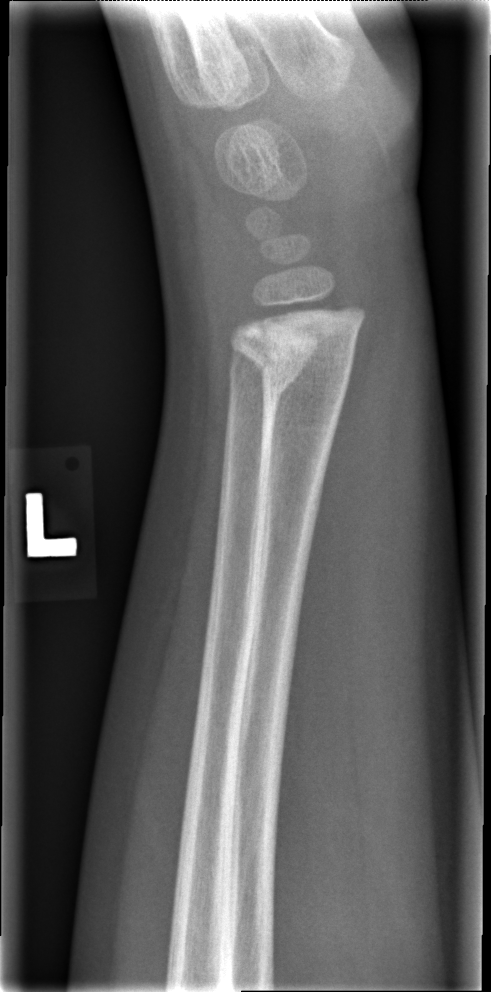
L wrist XR | lateral projection | age 4.5 y, male
Bone fracture — bbox(226, 289, 370, 396).